Lateral view · Lt wrist X-ray · pediatric patient (girl, age 10.9) · initial study · 480x852

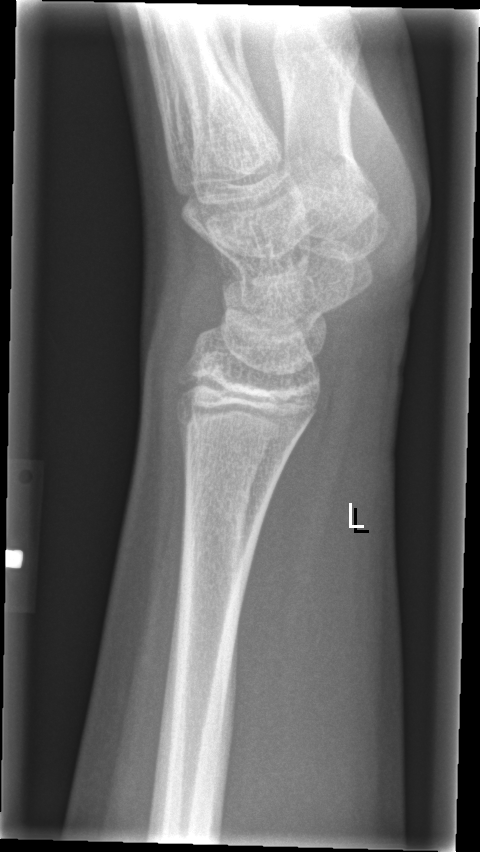 Q: Fracture present?
A: No fracture bounding box